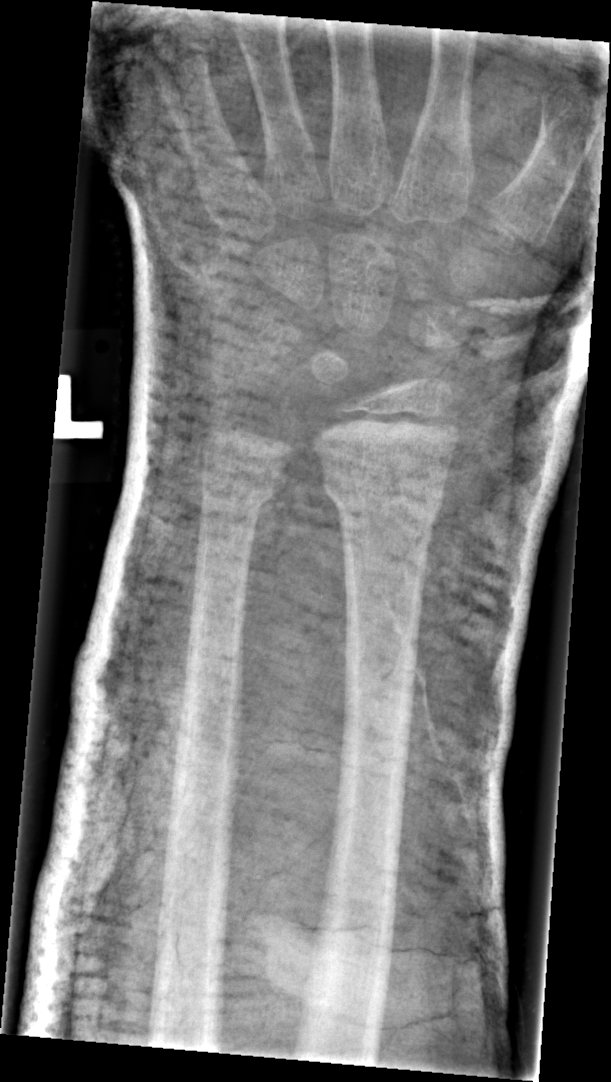
PA/AP view, Lt wrist XR, follow-up study, imaged through cast, 611x1082 —
- Fracture classified AO/OTA 23-M/2.1.
- Bone fracture identified at 319 466 452 526 | 197 476 282 520.